Left wrist plain film · lateral · male, 15.2 yo · initial study 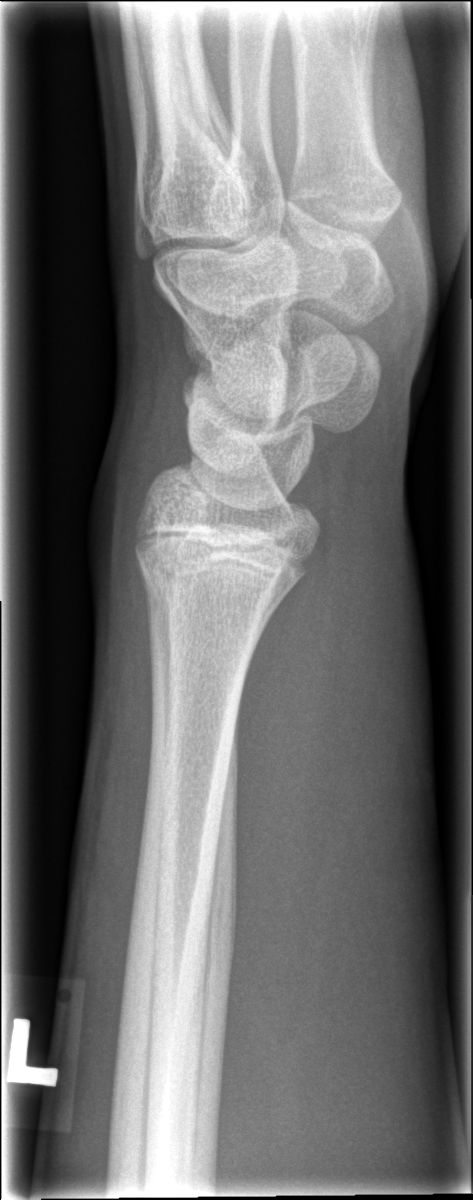 * Pronator sign: 230 557 347 1047.
* Fracture classified AO/OTA 23r-M/2.1.
* Fracture identified at 136 533 284 636.